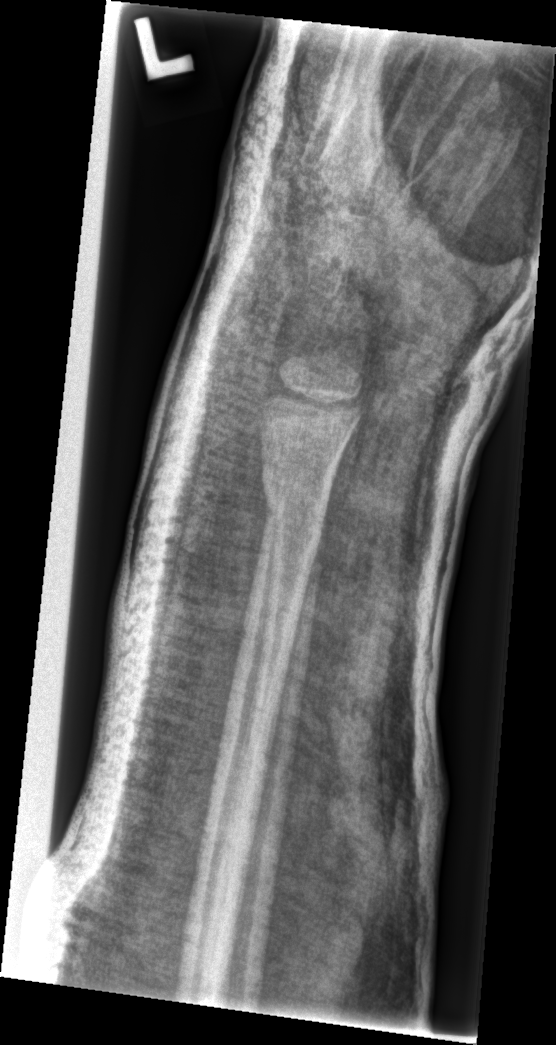 Lateral projection | L wrist X-ray | pediatric patient (female, age 6.9) | subsequent exam.
{"_coords": "boxes as x1,y1,x2,y2 (top-left / bottom-right, pixel units)", "ao": "23r-M/3.1", "fracture": "1 @ (254, 468, 335, 534)"}